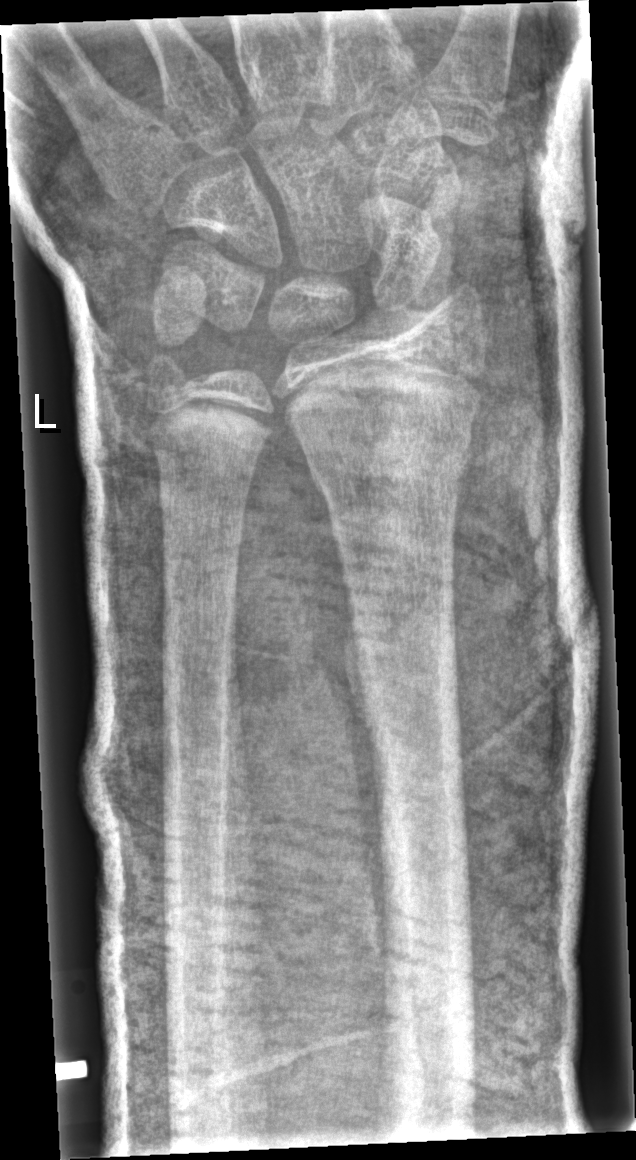 Left wrist plain film · PA · subsequent exam · cast present.
One Fx at bbox(294, 428, 475, 497).